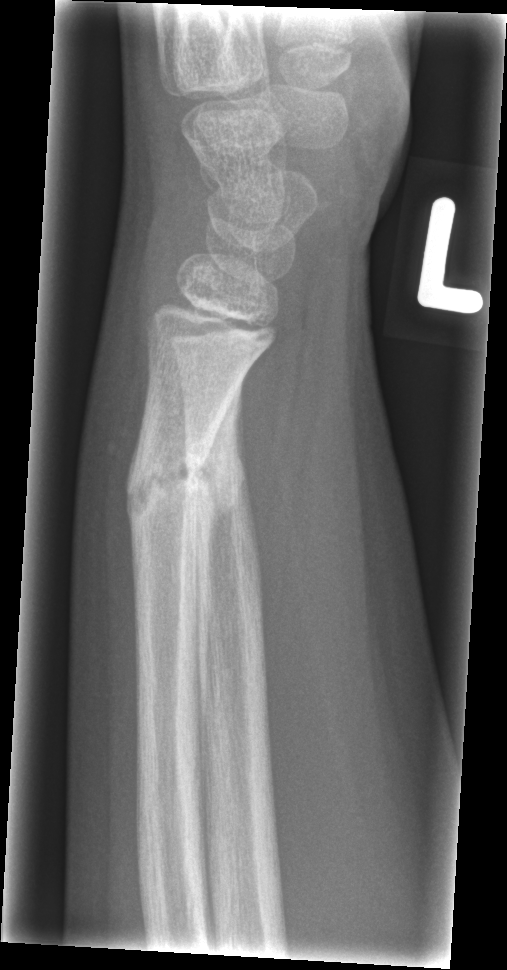 Left wrist XR, lateral, pediatric patient (female, age 7.8) —
# coordinates are [x1, y1, x2, y2] in image pixels
osteopenia: present
fracture: [x1=125, y1=425, x2=243, y2=533]
periostealreaction: [x1=192, y1=378, x2=246, y2=807]